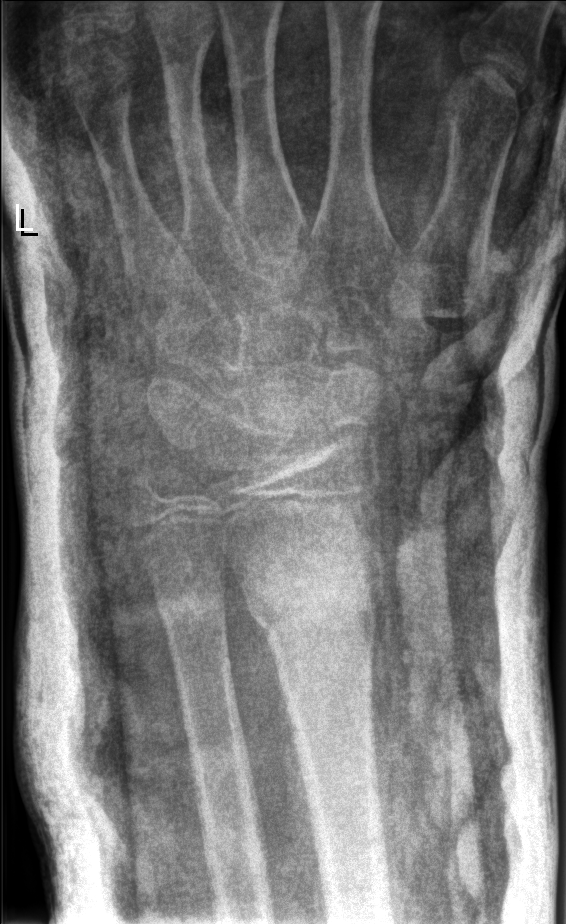
Posteroanterior projection; L wrist radiograph; age 12.4 y, female; subsequent exam.
Boxes as x1,y1,x2,y2 (top-left / bottom-right, pixel units). Bone fractures — 241 562 379 652 | 148 566 231 636.